Left wrist plain film | lateral view | pediatric patient (male, age 10.4):
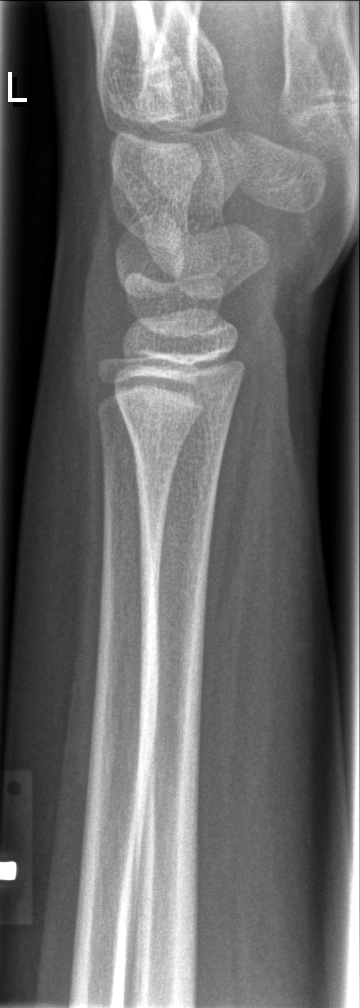 AO classification: 23r-M/2.1
Fx: 1 @ 115,391,234,470